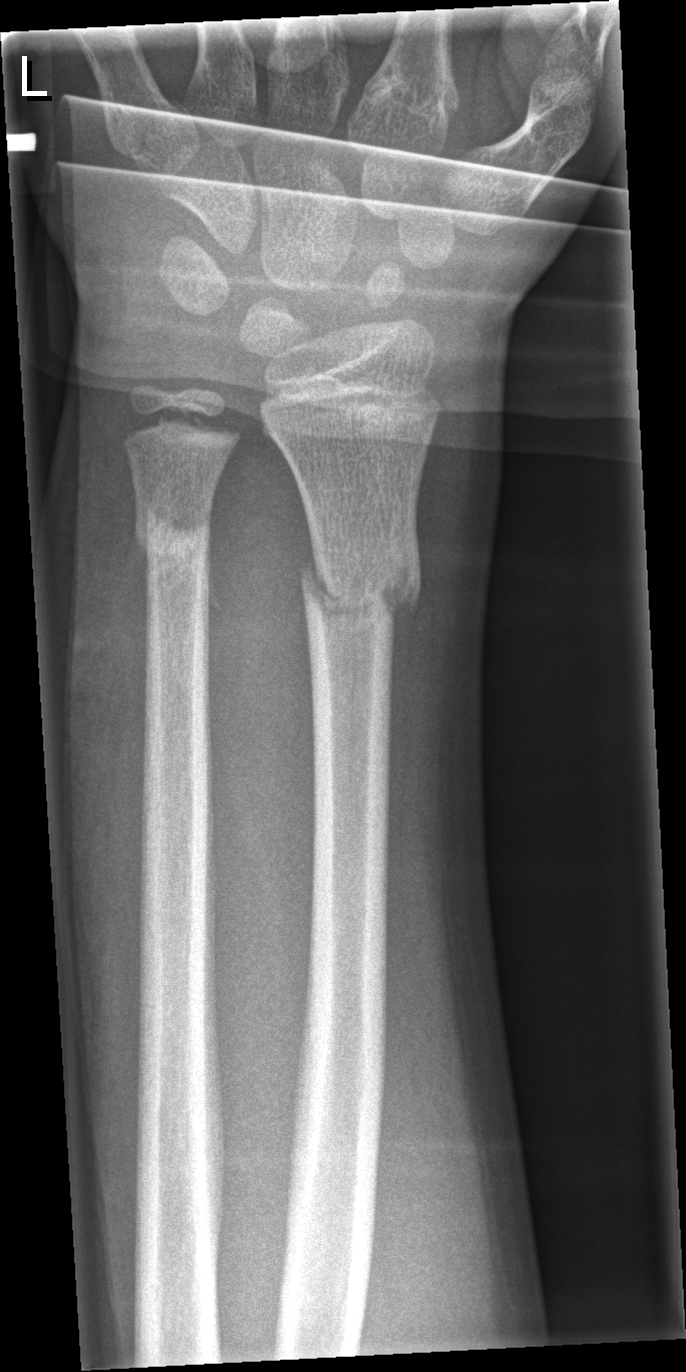
PA/AP projection | Lt pediatric wrist radiograph | presentation radiograph | Siemens —
* Bone fracture identified at [293, 553, 429, 628] [138, 501, 216, 584].